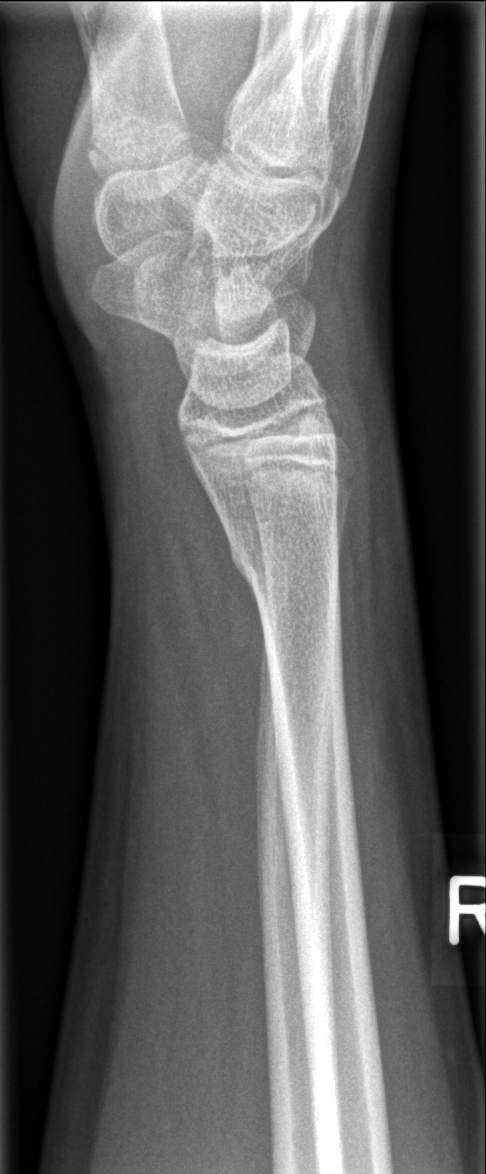

Right wrist XR; lat projection; age 13 y, girl
bone fracture: 219 514 345 598